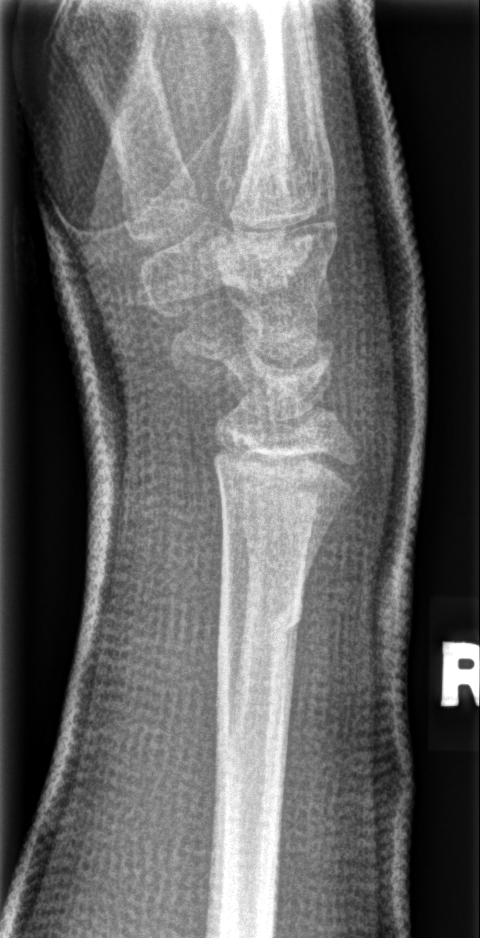

Right wrist XR, lat view, subsequent exam, cast in situ:
Coordinates are [x1, y1, x2, y2] in image pixels. Fx identified at bbox(213, 588, 310, 662).